Posteroanterior view, Rt wrist radiograph, 10.9-year-old male, 576 x 1328 px:

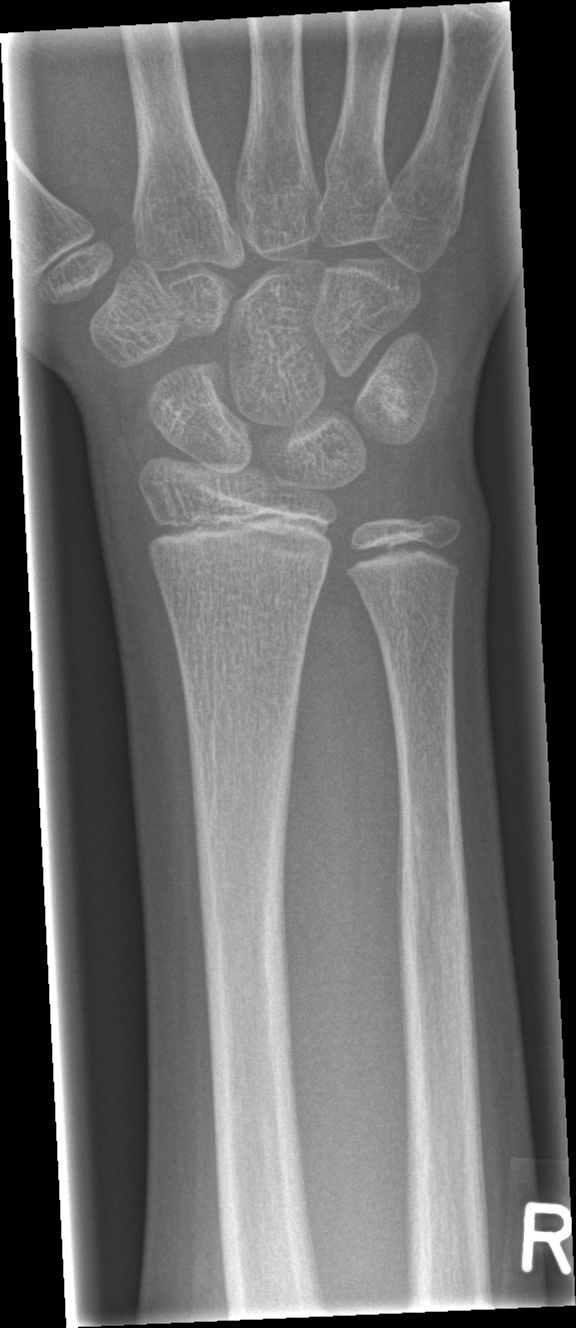
No fracture labeled.